Lat, left wrist plain radiograph of the wrist, subsequent exam, acquired on Siemens, 700 x 1140 px
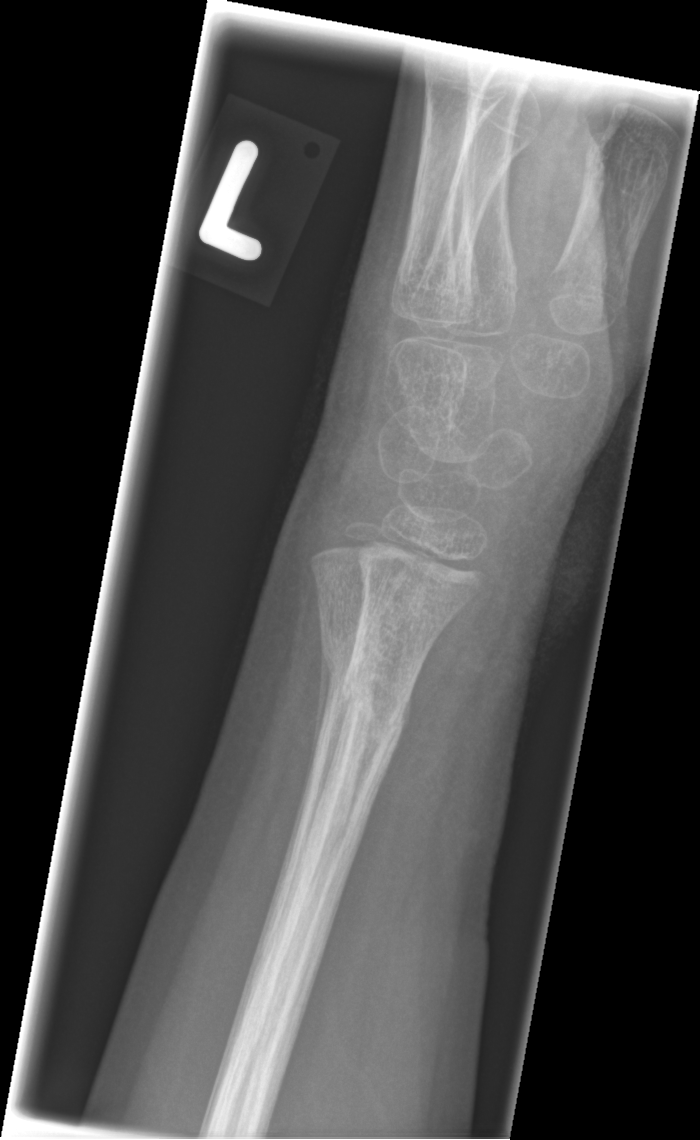

Bounding boxes in image-pixel xyxy.
Osteopenic.
AO code 23-M/3.1.
Fx identified at [x1=312, y1=619, x2=414, y2=759], [x1=336, y1=659, x2=421, y2=753].